Frontal · Rt wrist plain film.

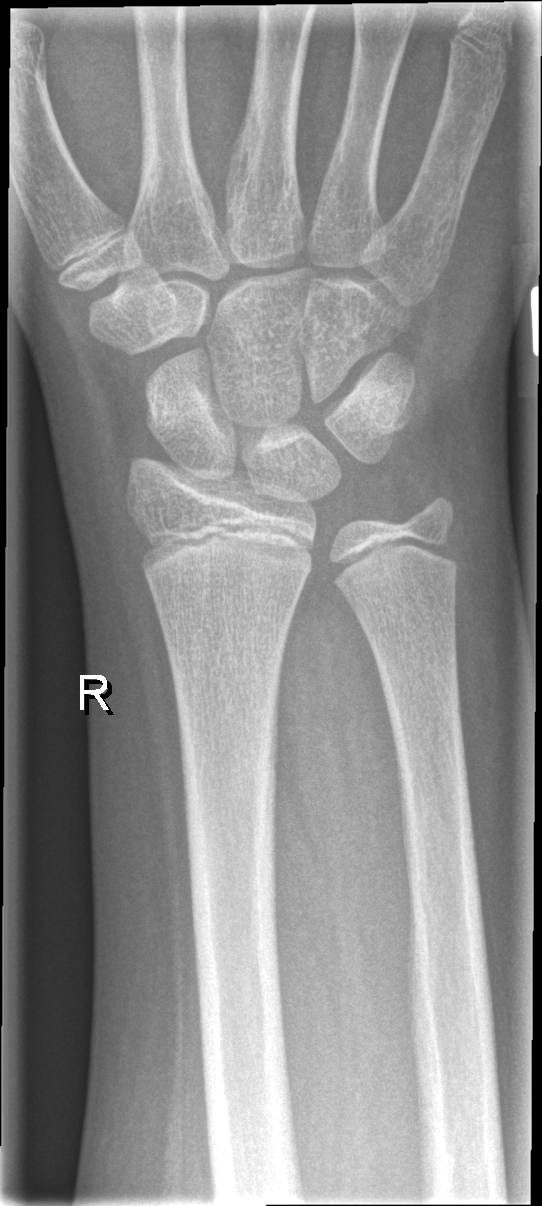
bone fracture = none labeled